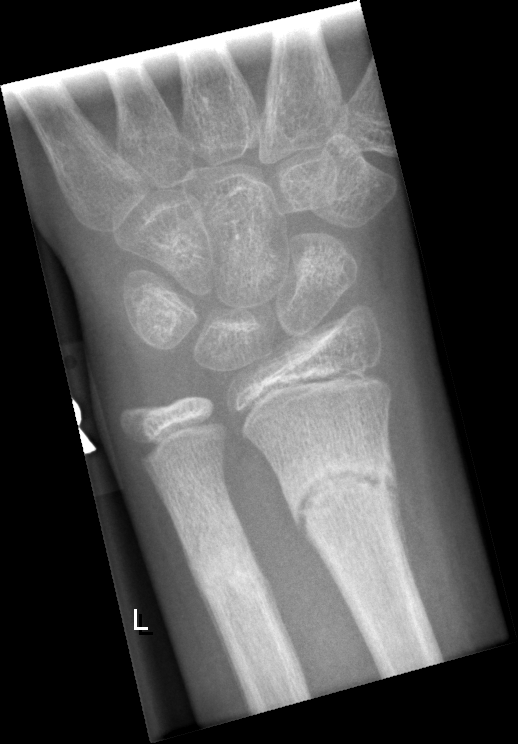
PA · left wrist plain film · female, 9.7 yo · subsequent exam:
{
  "ao": "23r-M/3.1; 23u-M/2.1",
  "fracture": "[289, 451, 404, 544] [188, 547, 271, 599]"
}